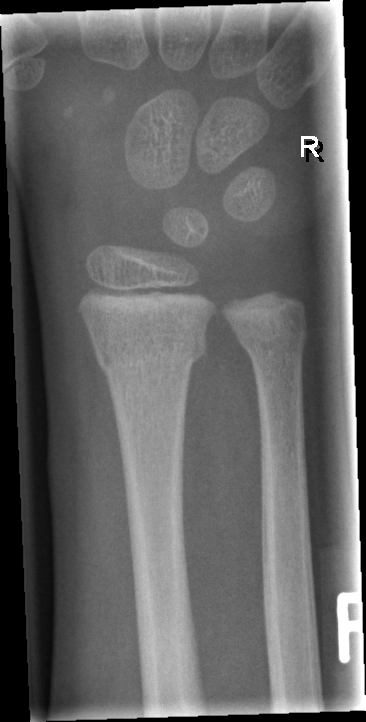 Right wrist pediatric wrist radiograph, AP projection, pediatric patient (boy, age 5.8), index exam.
Two fractures at 89 321 208 379; 233 317 310 364. Fracture classified AO/OTA 23-M/2.1.